Lateral · left wrist XR · acquired on Siemens · 574 by 918 pixels:

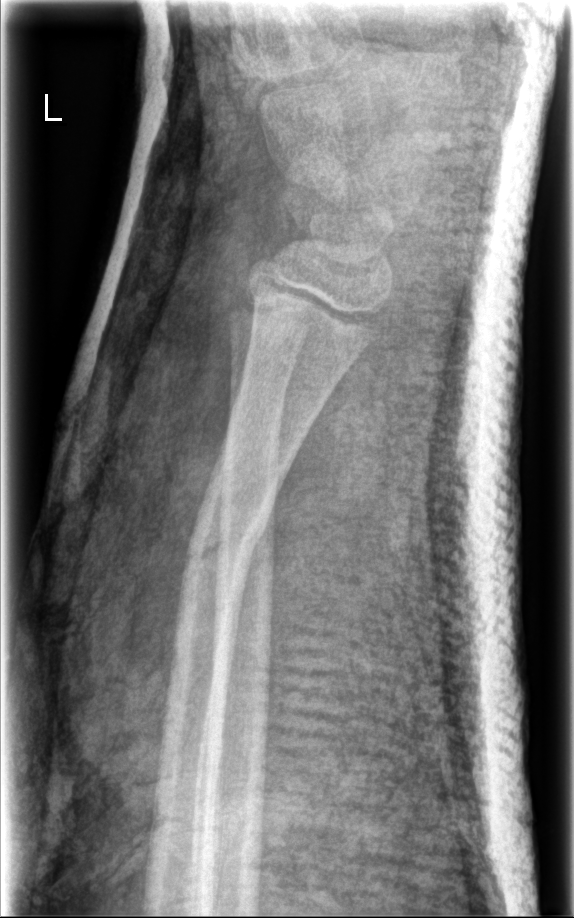 • Coordinates are [x1, y1, x2, y2] in image pixels.
• AO code 22r-D/2.1.
• One Fx at (left=175, top=493, right=274, bottom=576).